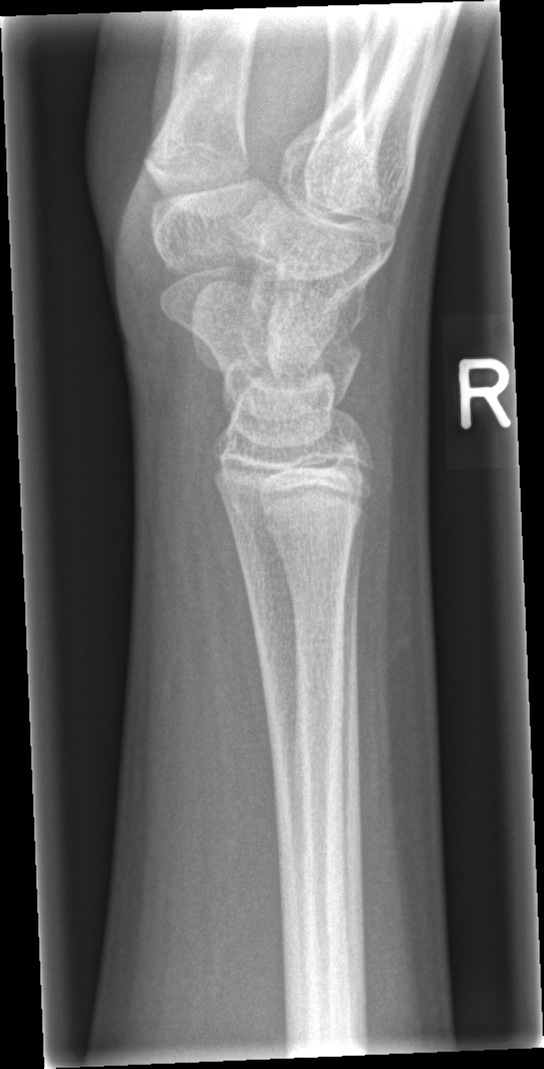

Lat · R plain radiograph of the wrist · 13.6-year-old male · index exam · detector: Siemens · 78.3 mm image width · 544x1069
FINDINGS — No Fx annotated.